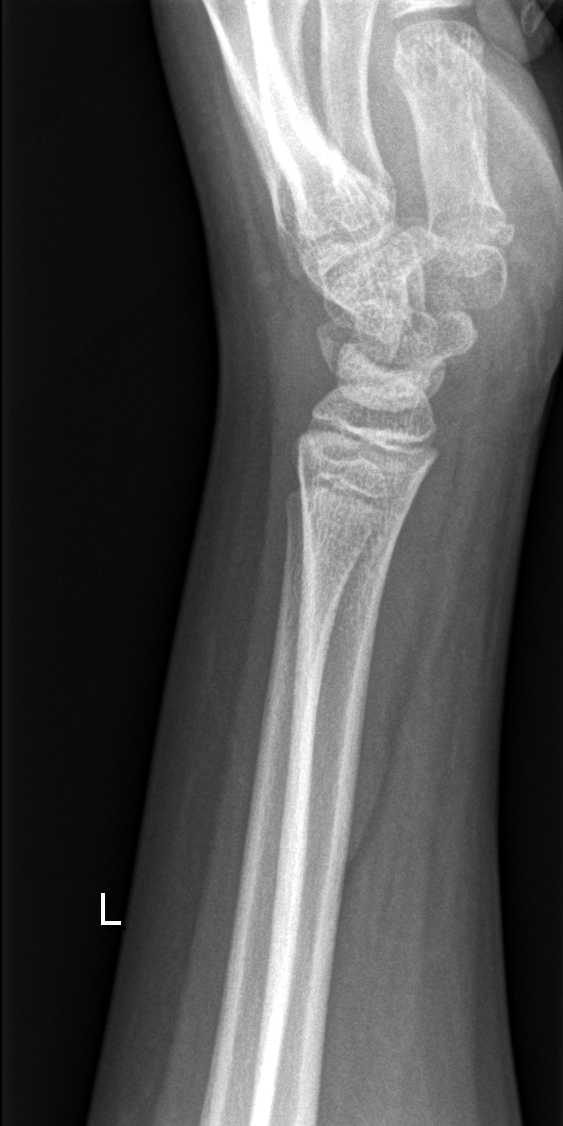

L wrist radiograph · lat projection · 10.2-year-old male · 563 x 1126 px:
fracture: none labeled